L wrist XR, posteroanterior, 8.6-year-old girl, presentation radiograph —

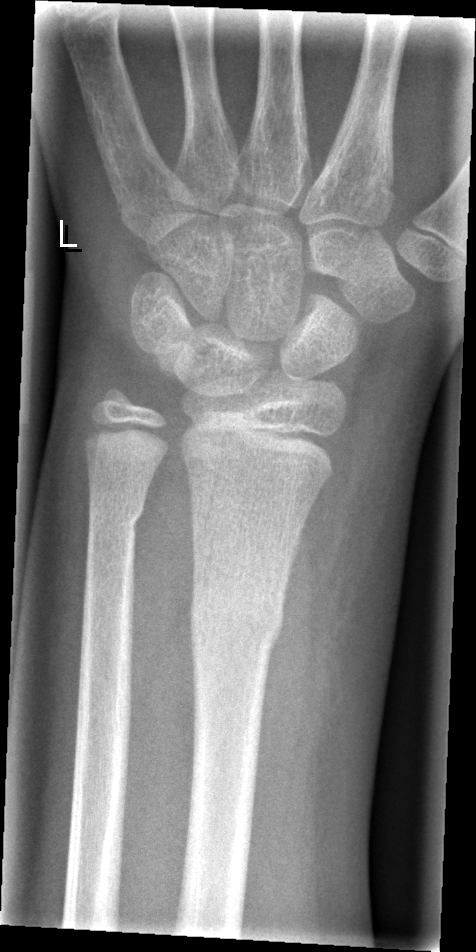

bone fracture = 2 @ bbox(184, 579, 287, 656); bbox(85, 490, 147, 544)